Lateral projection, right wrist XR, boy, 7.6 yo, 60.8 mm image width — 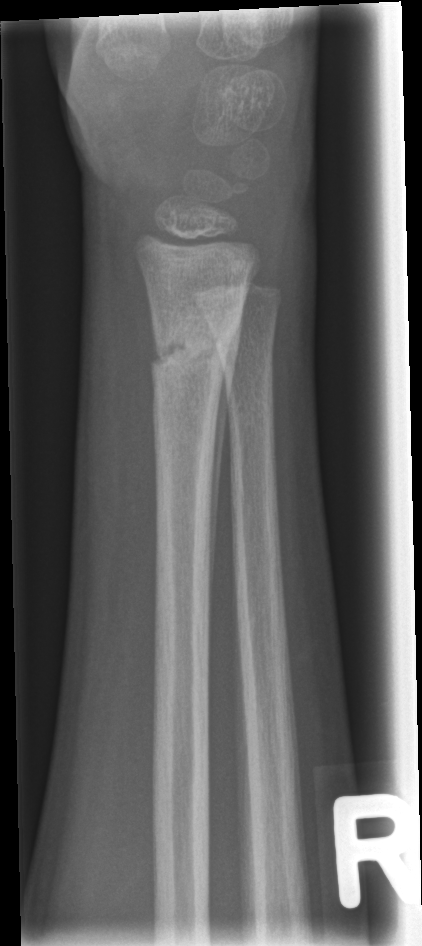
FINDINGS — One Fx at 149 321 236 387. One periosteal new bone at 206 346 240 592. Decreased bone density (osteopenia).